L wrist XR, lateral projection —
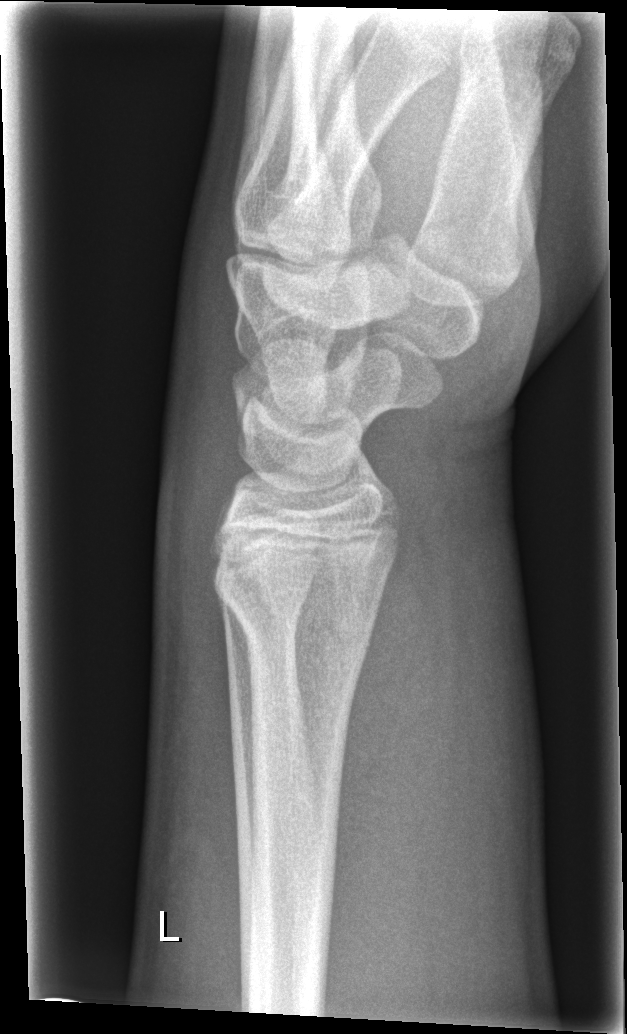 • Bone fracture: (left=212, top=564, right=378, bottom=665).
• Pronator sign: (left=328, top=540, right=461, bottom=1008).
• AO code 23r-M/2.1; 23u-E/7.